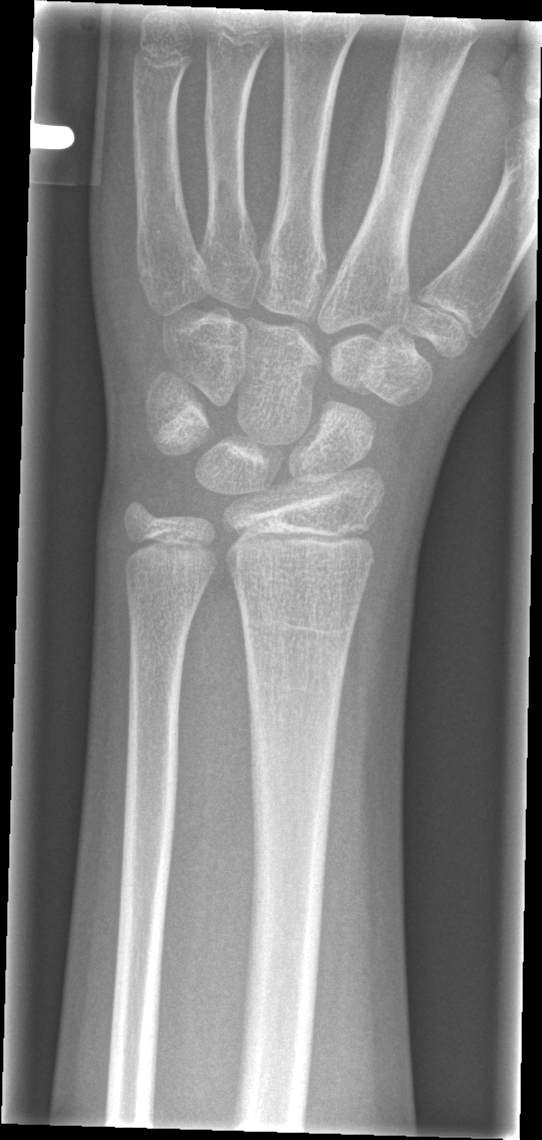 Lt wrist plain film | PA/AP view | image width 78.0 mm | 542 x 1140 px:
{"fracture": "none labeled"}